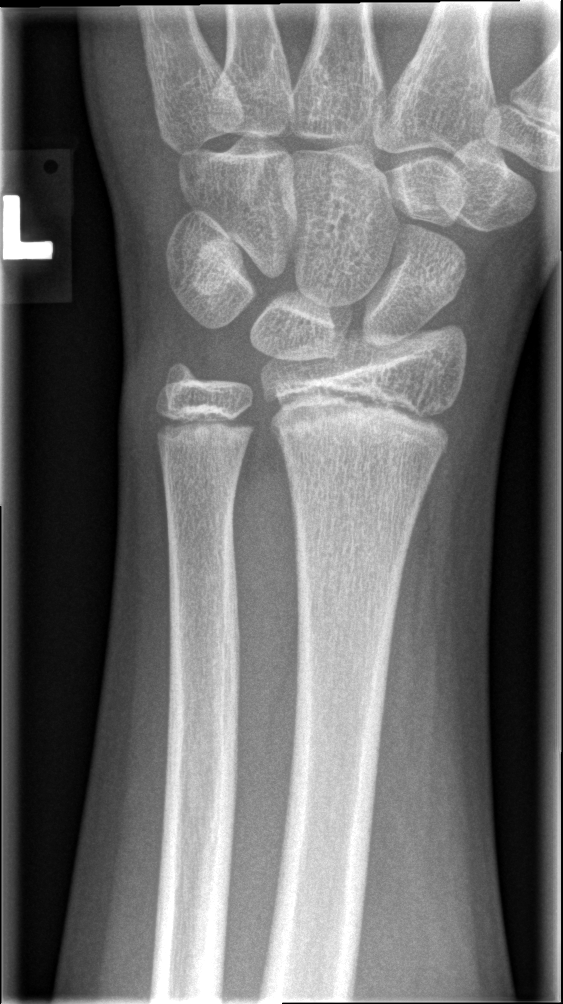 Lt wrist plain film, PA/AP view, Siemens, 81.1 mm image width —
Q: Locate any fractures.
A: No fracture labeled